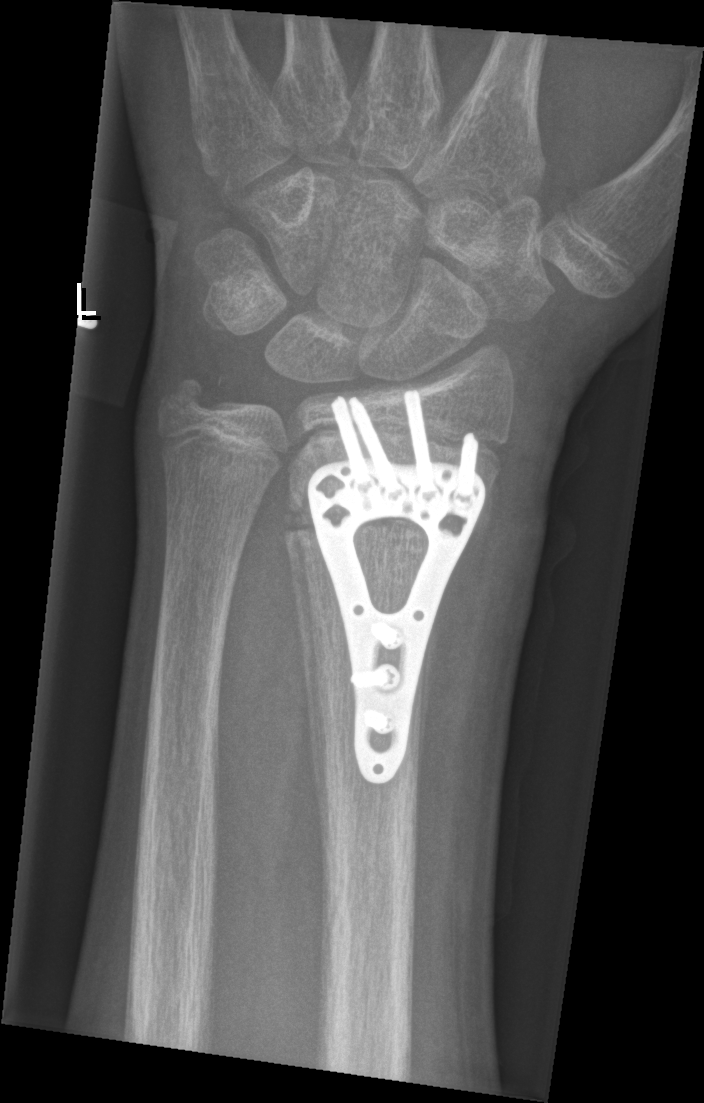 Left wrist X-ray, AP projection, male, 16.7 yo:
Q: Locate any fractures.
A: One Fx at 155,368,220,430
Q: Any metal present?
A: One metal at 307,390,483,781